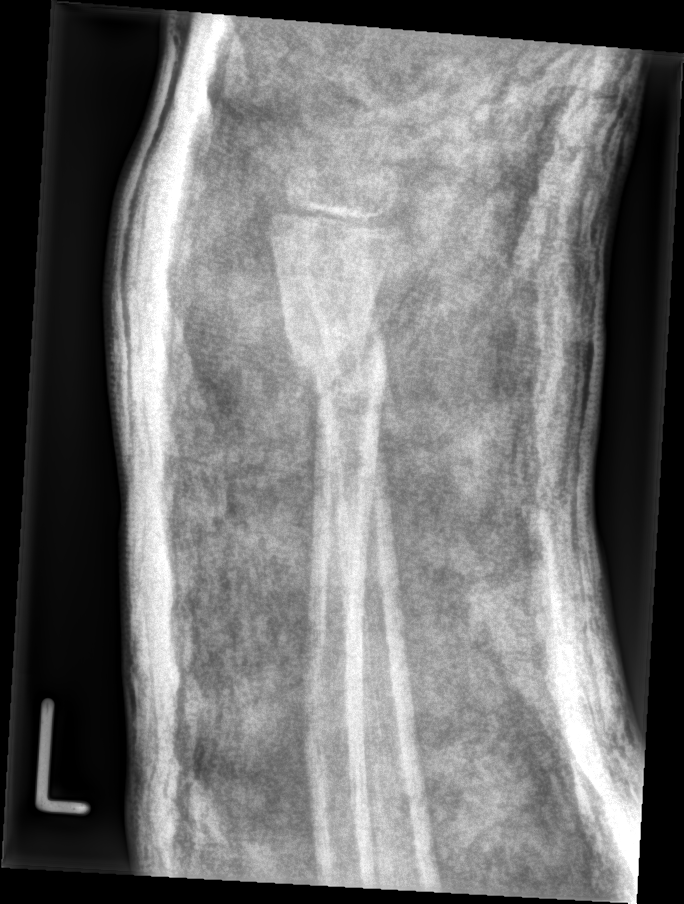 Lateral, L pediatric wrist radiograph, male, 8 yo, in cast, 98.5 mm image width.
One fracture at (281, 322, 396, 405). AO code 23-M/3.1.